Frontal | Rt plain radiograph of the wrist | 13-year-old male 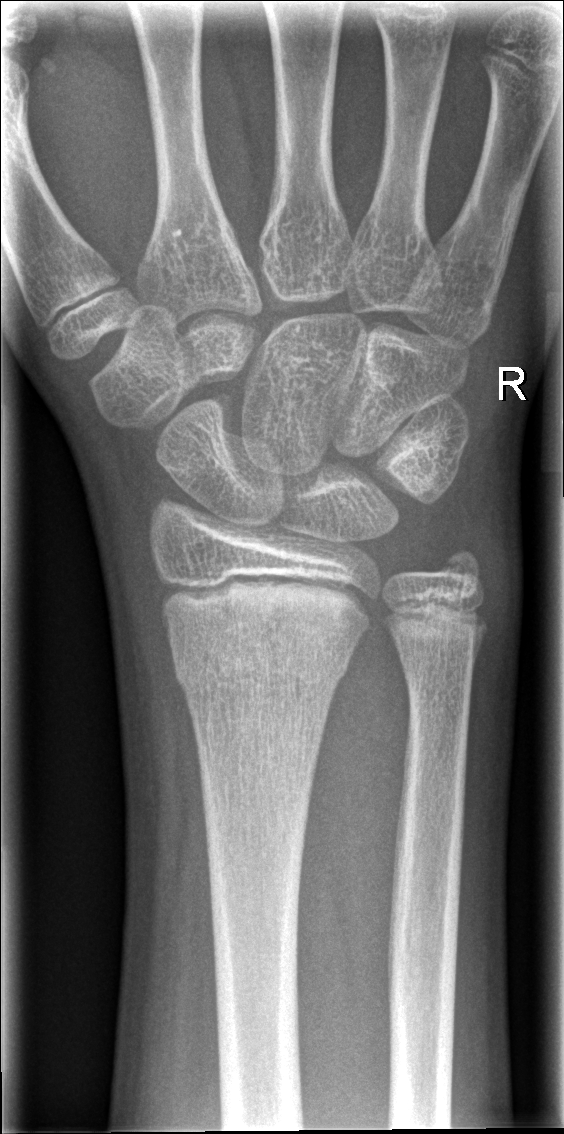 Fractures — 167 618 360 696; 431 542 490 603.